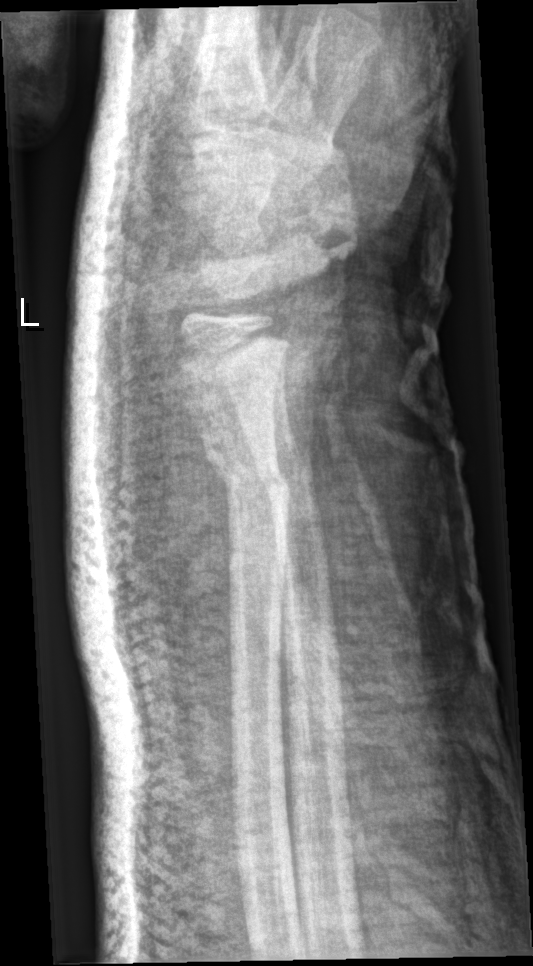 Left wrist plain film; lateral projection; girl, 6 yo —
(coordinates are [x1, y1, x2, y2] in image pixels)
Fx = bbox(207, 447, 294, 511); bbox(258, 436, 318, 503)